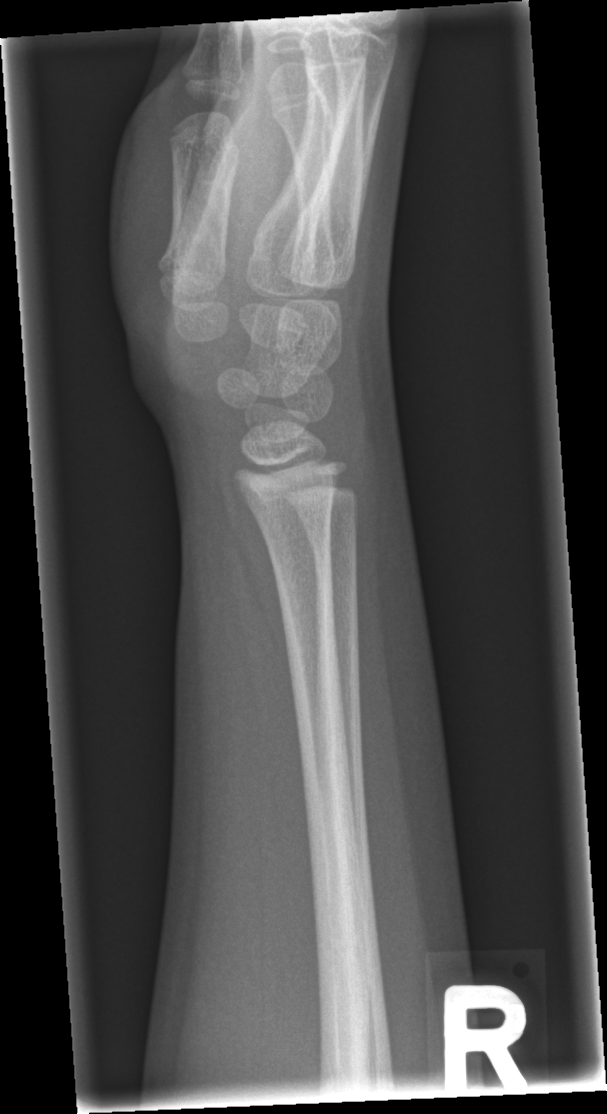 Lateral view | R wrist plain film | 6.5-year-old female —
Bone fracture: none labeled